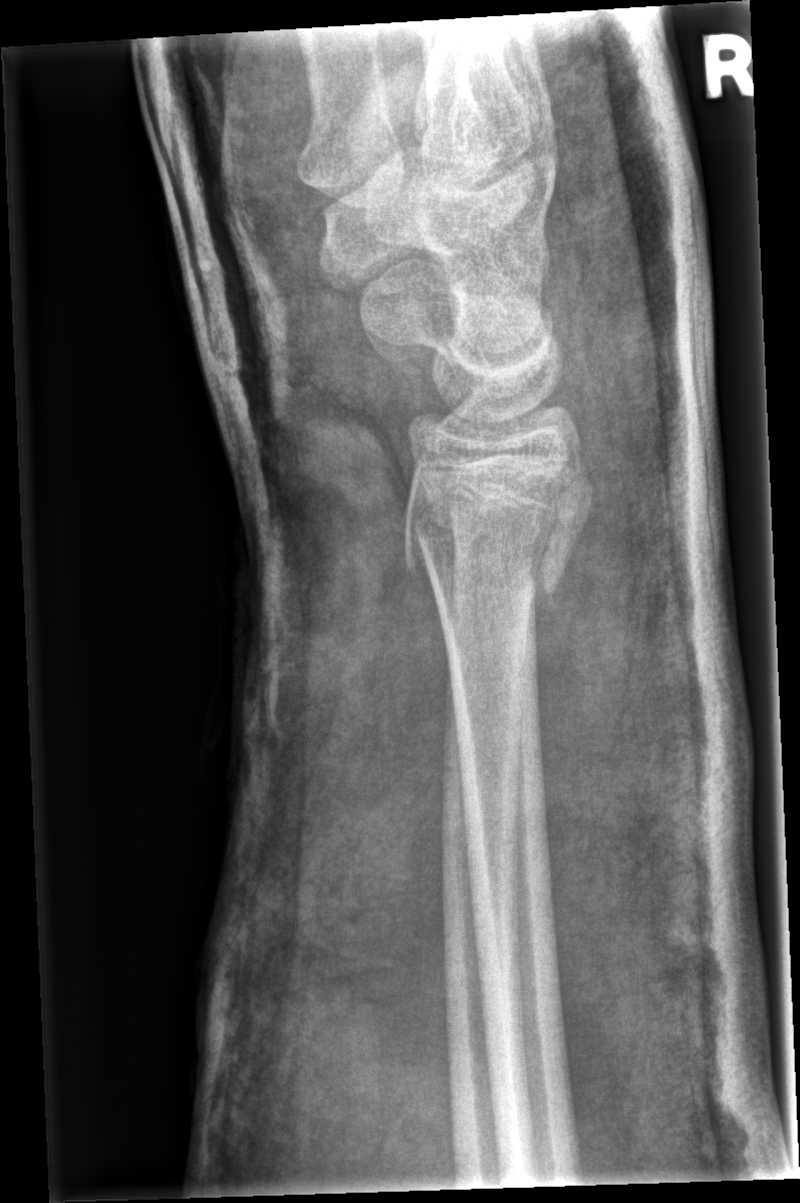
Lateral view, right wrist radiograph, boy, 15.2 yo, in cast —
(pixel coordinates, top-left origin, xyxy)
AO code: 23r-M/3.1; 23u-E/7
bone fracture: 396 477 598 628